AP · R wrist X-ray · follow-up · Siemens · image size 813x1226

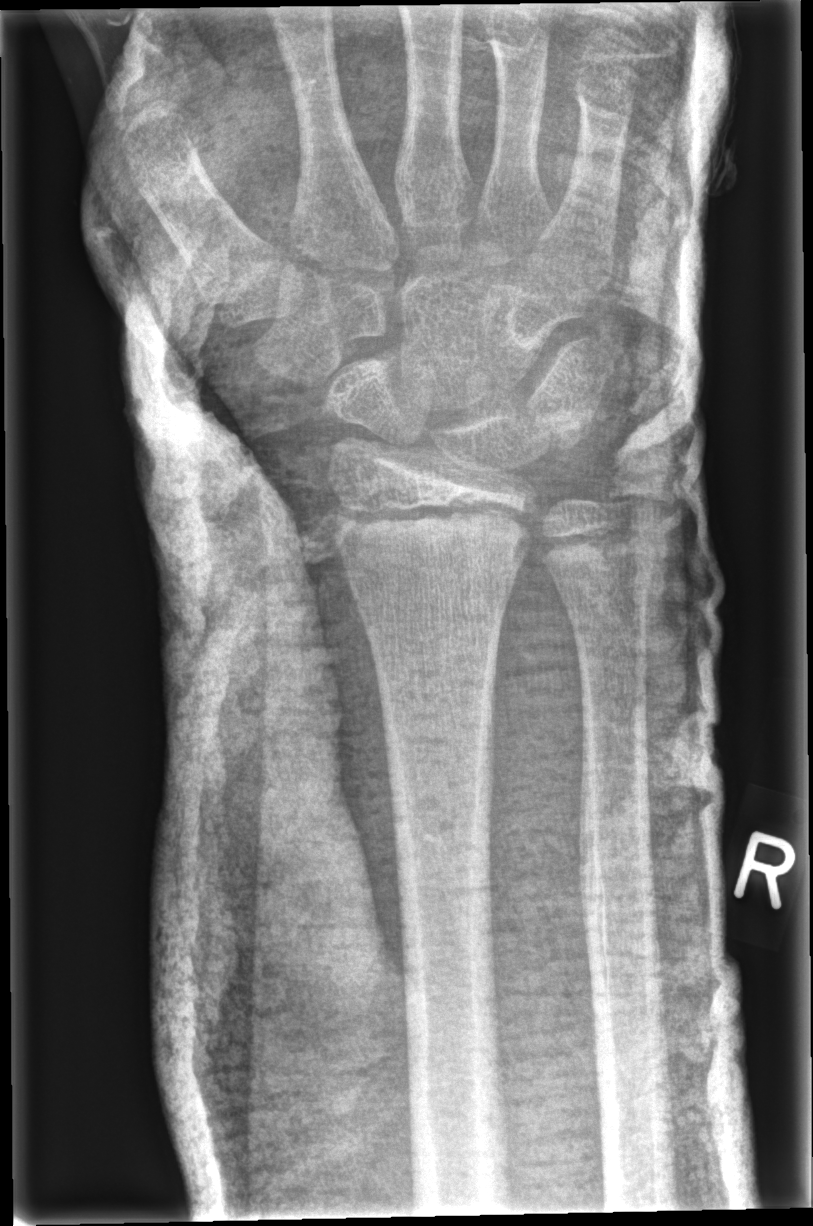

FINDINGS — (coordinates are [x1, y1, x2, y2] in image pixels) Bone fracture identified at (left=328, top=485, right=536, bottom=576).